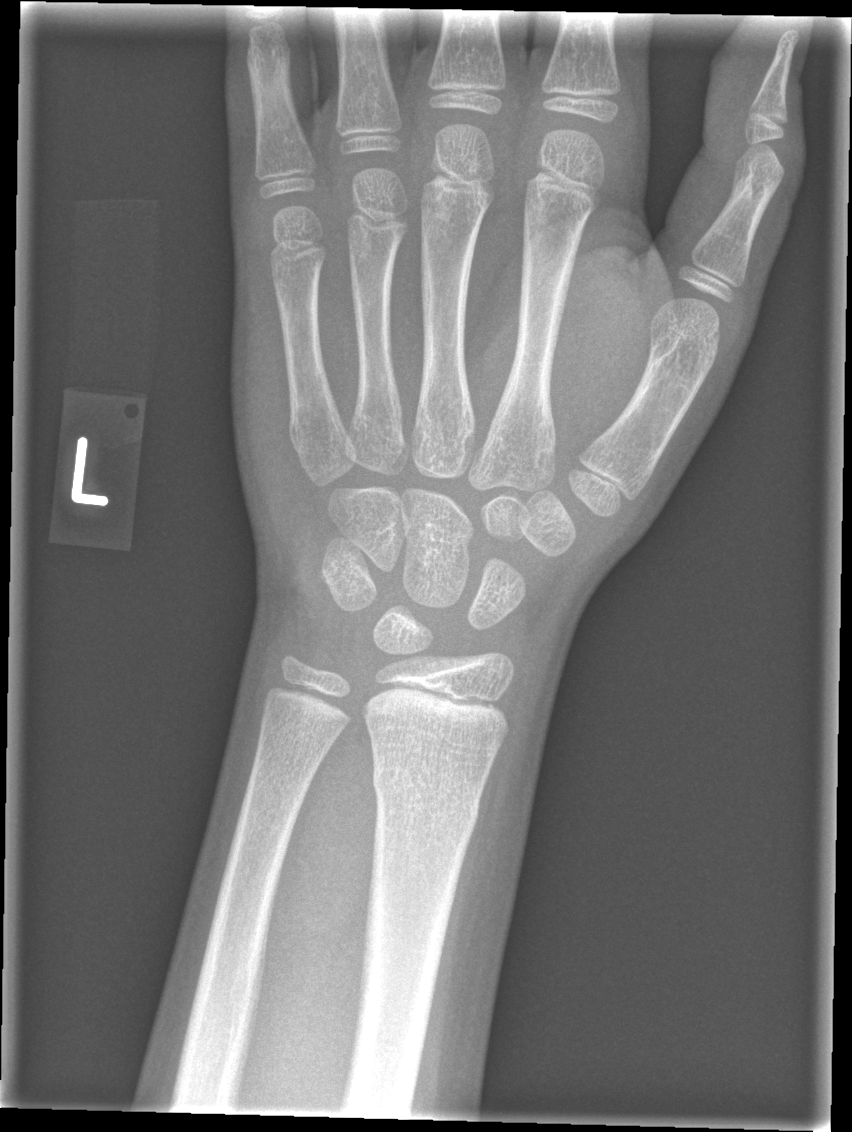 PA/AP view; L wrist radiograph; 8.3y F; initial study; image size 852x1132:
Boxes as x1,y1,x2,y2 (top-left / bottom-right, pixel units). Fx identified at 370,760,483,830. Fracture classified AO/OTA 23r-M/2.1.